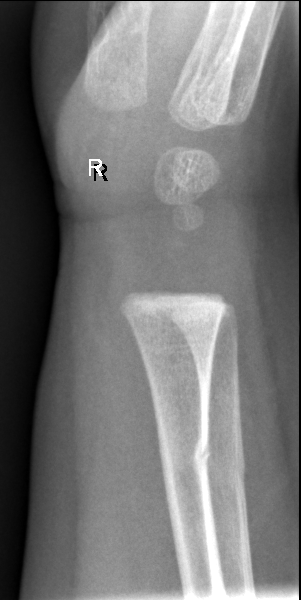
Lateral view; R plain radiograph of the wrist:
Pixel coordinates, top-left origin, xyxy. Fx identified at (156, 431, 215, 479), (201, 447, 250, 492). AO/OTA classification: 23-M/2.1.